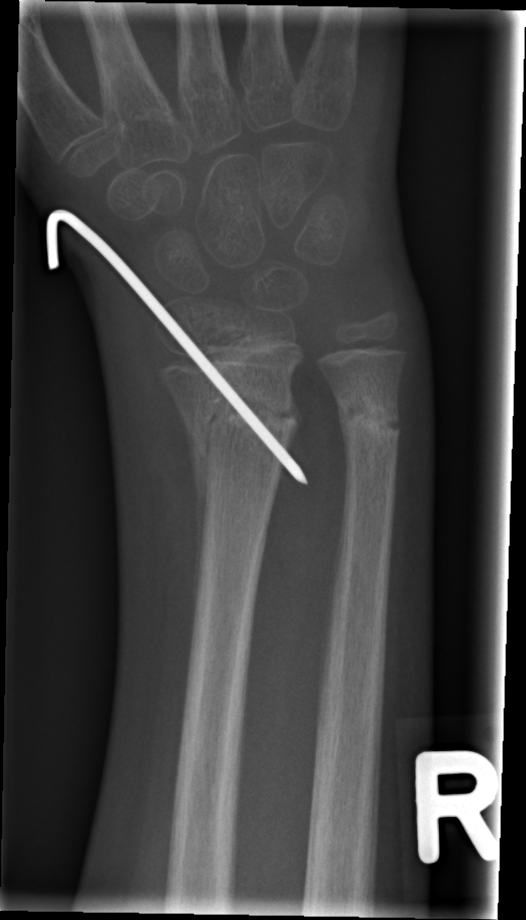

Right plain radiograph of the wrist; posteroanterior view; pediatric patient (girl, age 7.3):
* Two fractures at (184, 388, 302, 469) (335, 394, 404, 450).
* Fracture classified AO/OTA 23-M/3.1.
* Reduced bone mineral density.
* Metallic hardware identified at (44, 211, 308, 483).